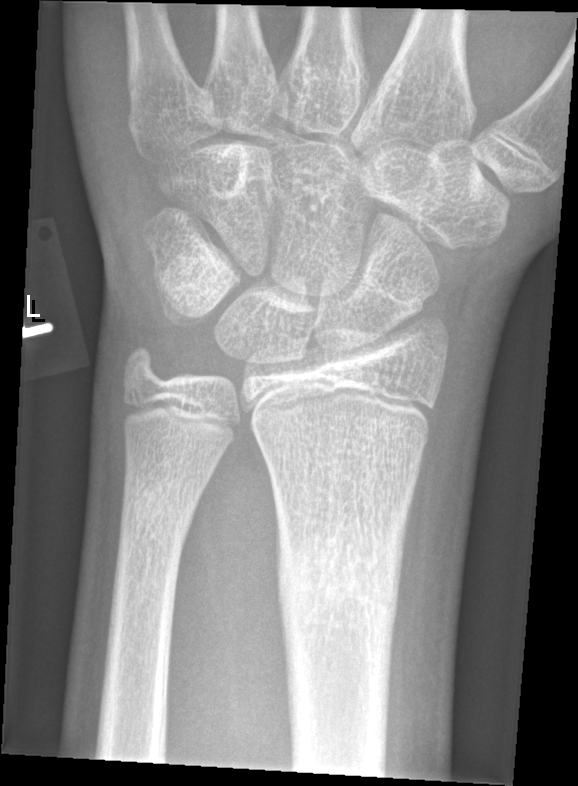 Left wrist plain film; PA; 14.9-year-old male.
Coordinates are [x1, y1, x2, y2] in image pixels. Fracture identified at bbox(276, 533, 404, 635), bbox(119, 480, 199, 555).